R wrist radiograph, lat view, initial study
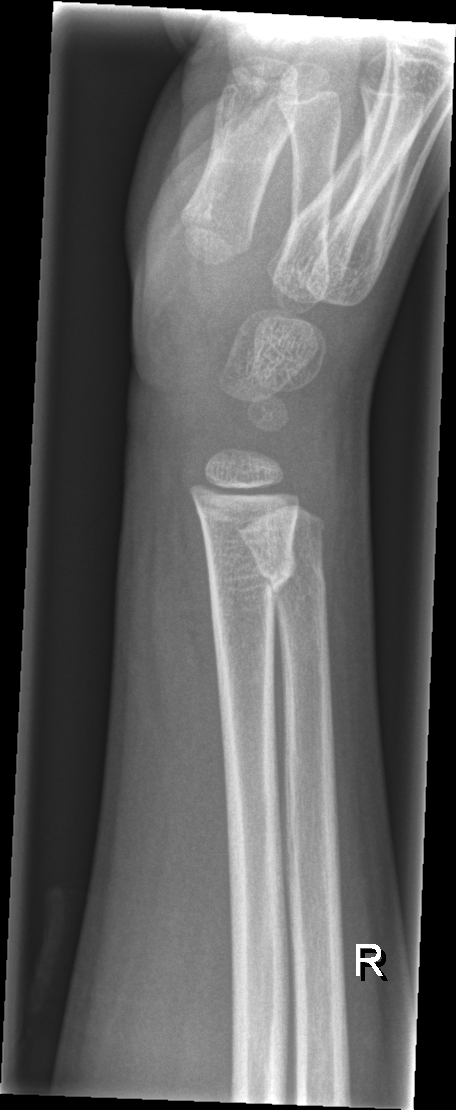
AO/OTA classification: 23-M/2.1.
Positive pronator fat-pad sign — 142 444 232 869.
Fracture: 203 537 300 623 | 270 558 332 628.